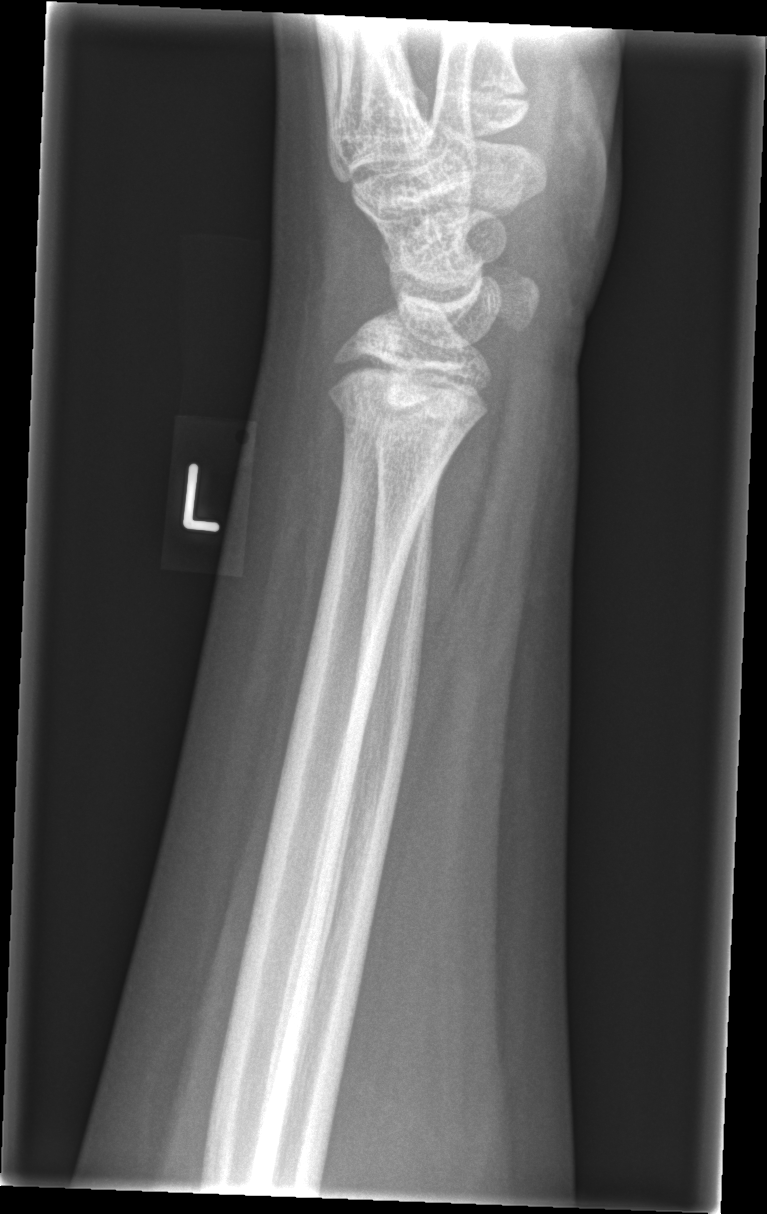 Lt wrist plain film | lateral projection | presentation radiograph —
* Fx: 324,376,488,445.